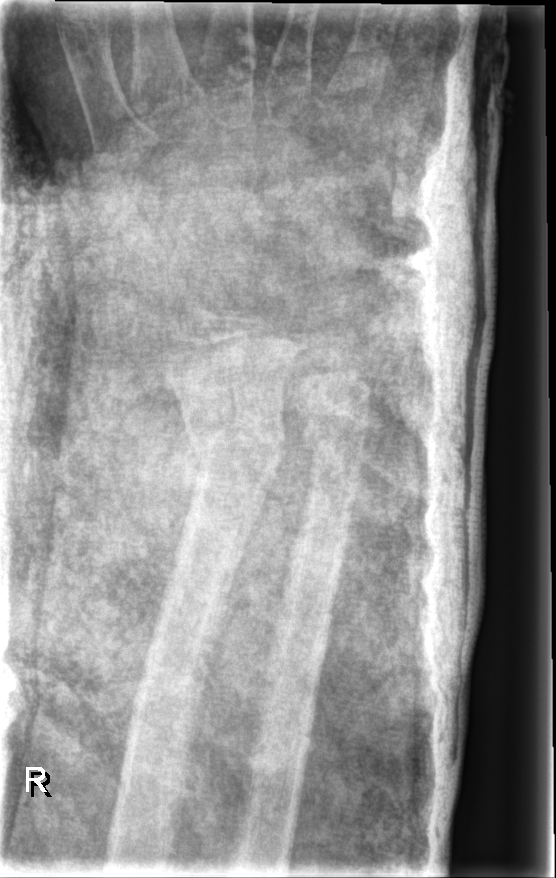 Right pediatric wrist radiograph | frontal projection | Siemens:
(boxes as x1,y1,x2,y2 (top-left / bottom-right, pixel units))
Q: What is the AO/OTA classification?
A: AO code 23-M/3.1
Q: Locate any fractures.
A: Fractures — (left=182, top=422, right=289, bottom=477), (left=303, top=417, right=374, bottom=464)